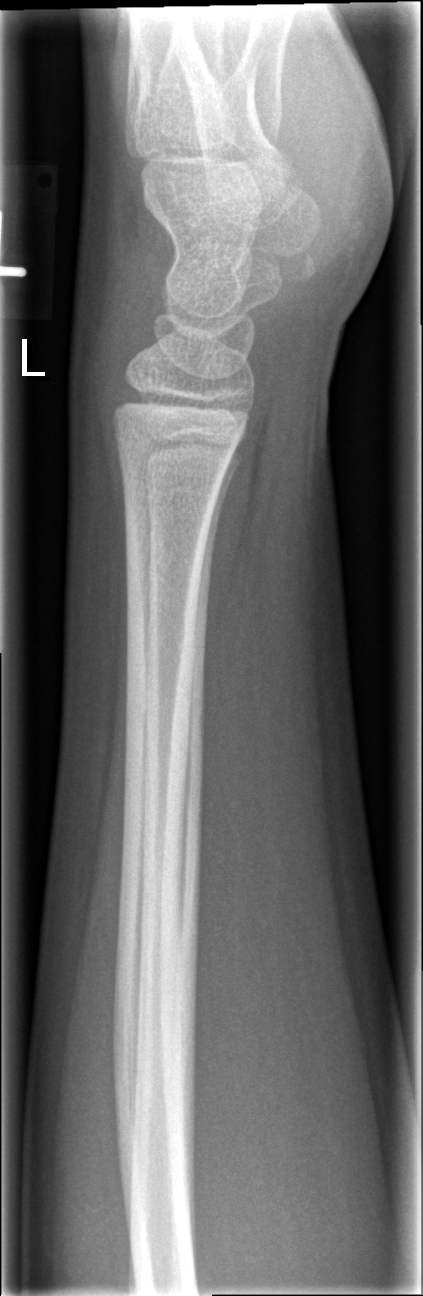

L plain radiograph of the wrist; lat; detector: Siemens.
fracture = none labeled